Left pediatric wrist radiograph | lateral | imaged through cast — 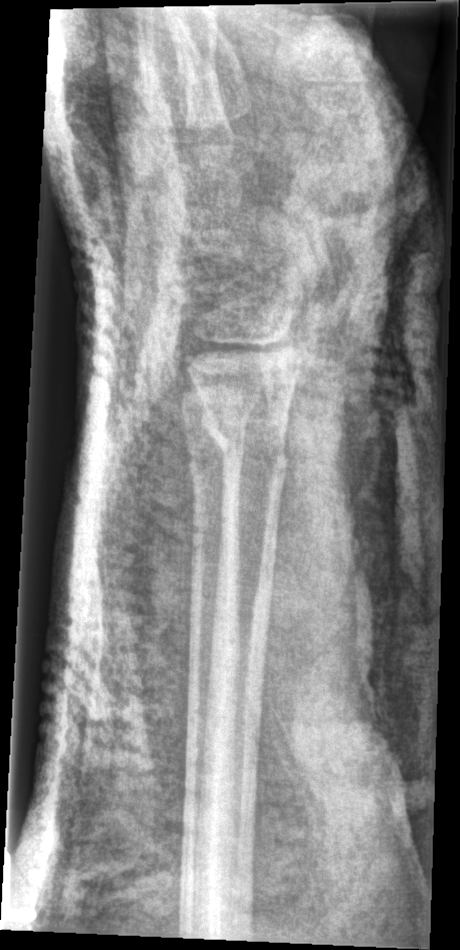

{
  "ao": "23-M/3.1",
  "fracture": "2 @ bbox(200, 406, 293, 473); bbox(178, 428, 243, 488)"
}